AP · Rt pediatric wrist radiograph · follow-up study · image size 740x1196 —

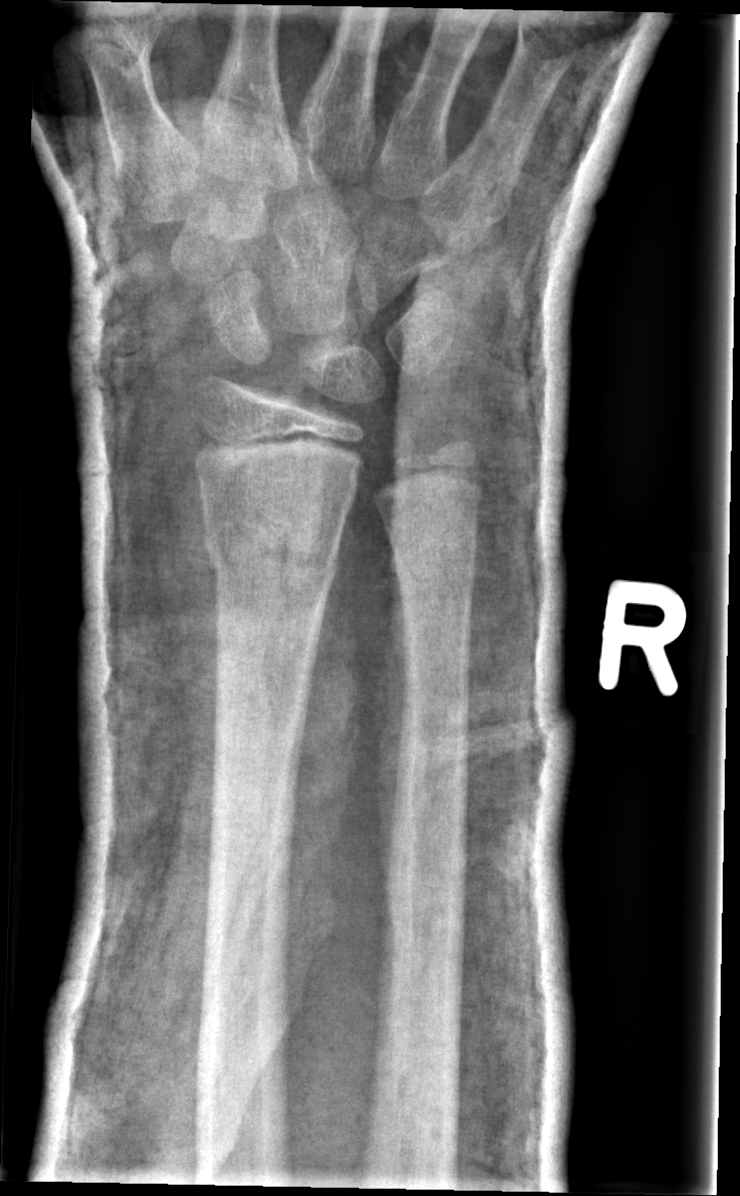

Fracture: <196,515>-<343,586>.